Lat projection; right wrist XR; boy, 9.5 yo; index exam; image size 498x1023 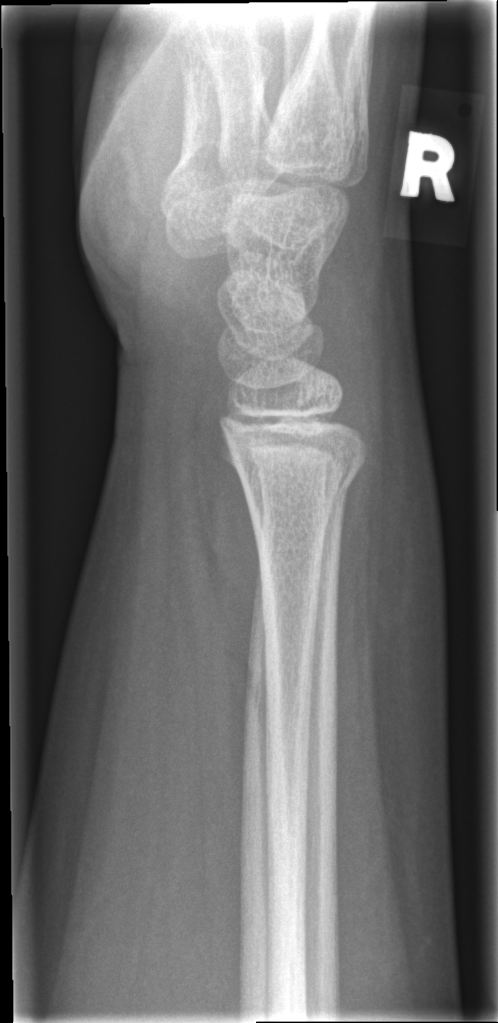 FINDINGS: (pixel coordinates, top-left origin, xyxy) Fracture classified AO/OTA 23r-M/2.1. Fx: <237,456>-<363,519>.